PA/AP view | right wrist XR | 13.5-year-old male | follow-up
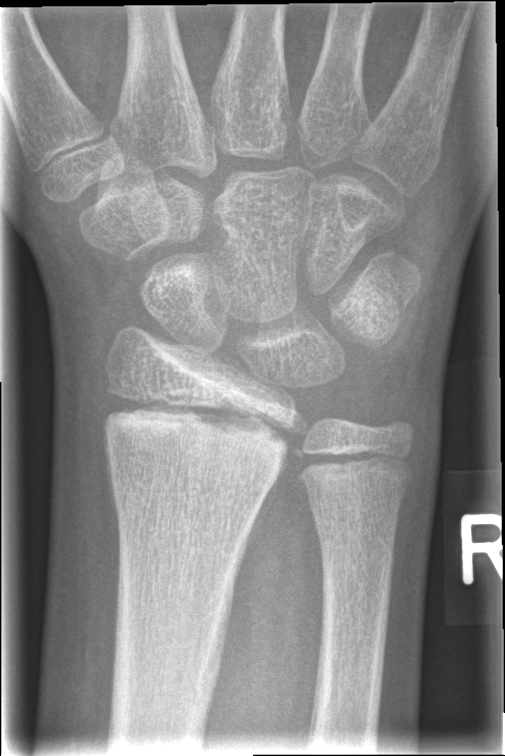 * Two Fx at <97,379>-<295,480>; <295,436>-<418,489>.